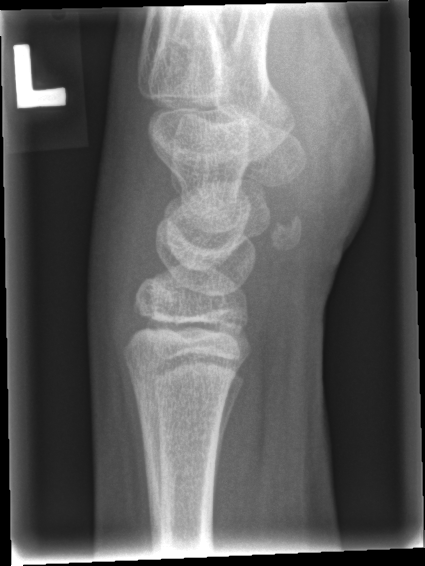
Lat projection · Lt wrist XR · 61.2 mm image width —
{
  "fracture": "none labeled"
}